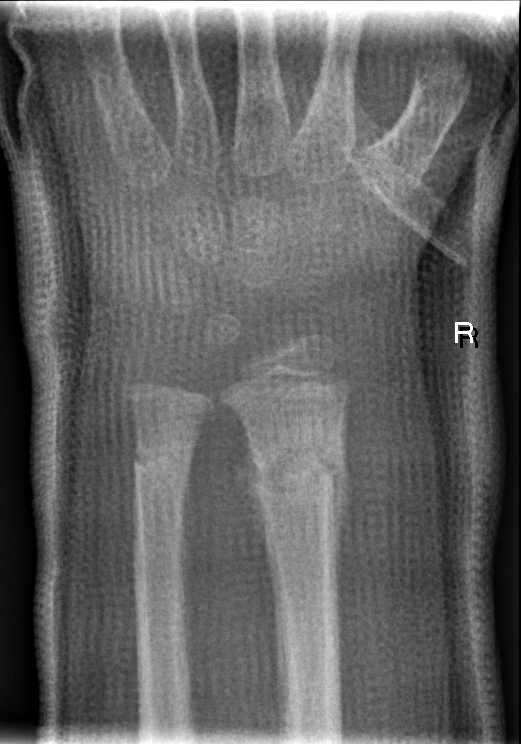 Frontal projection, right wrist plain film, cast in situ:
FINDINGS: (coordinates are [x1, y1, x2, y2] in image pixels) AO/OTA classification: 23r-M/3.1; 23u-M/2.1. Fracture: 252 430 347 511
  131 433 195 487. Two periosteal thickening at 332 389 352 602
  237 430 269 551.